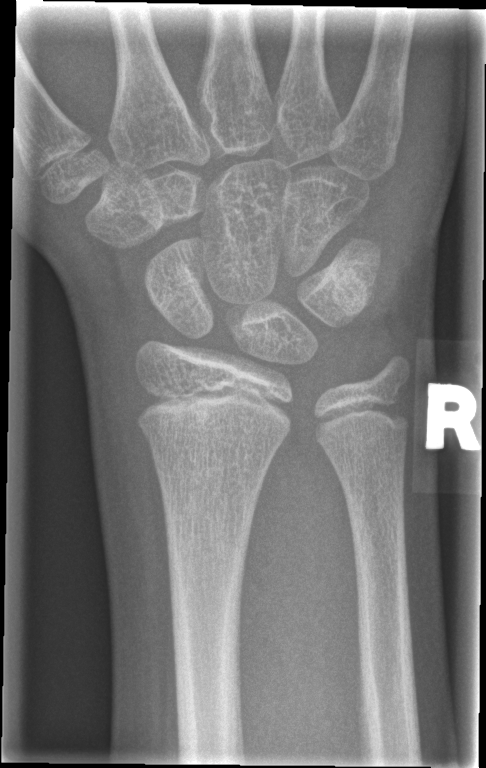 AP | right wrist X-ray | initial study | 70.0 mm image width | image size 486x768.
FINDINGS: No Fx annotated.